Rt wrist radiograph · lateral · 594 x 1170 px 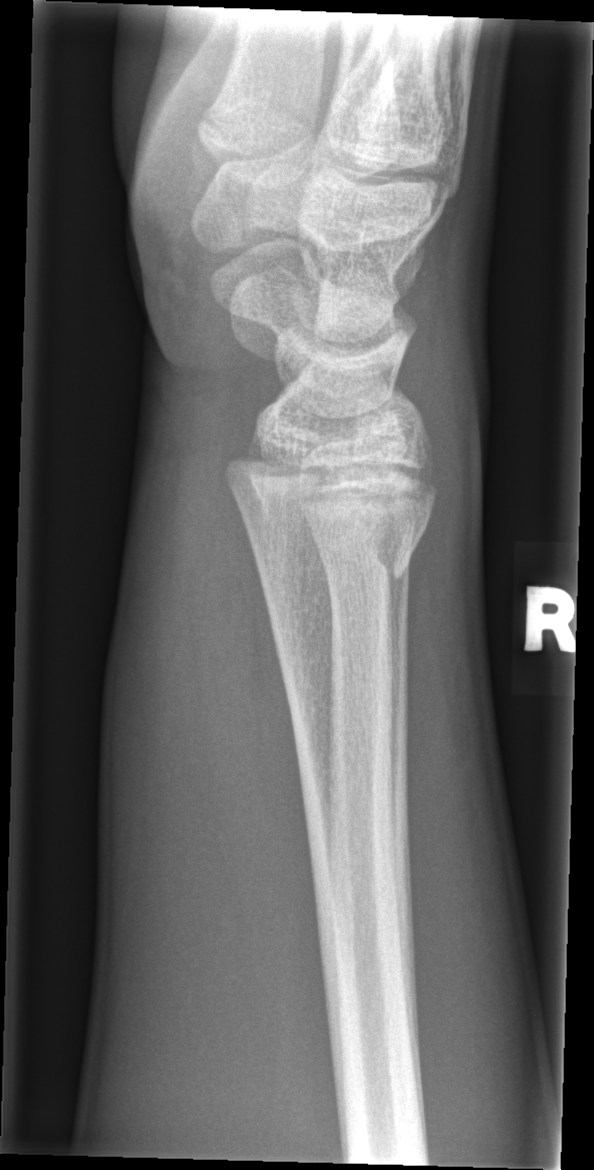
Pronator sign — [181, 466, 335, 1048]. Bone fracture identified at [220, 449, 443, 608].